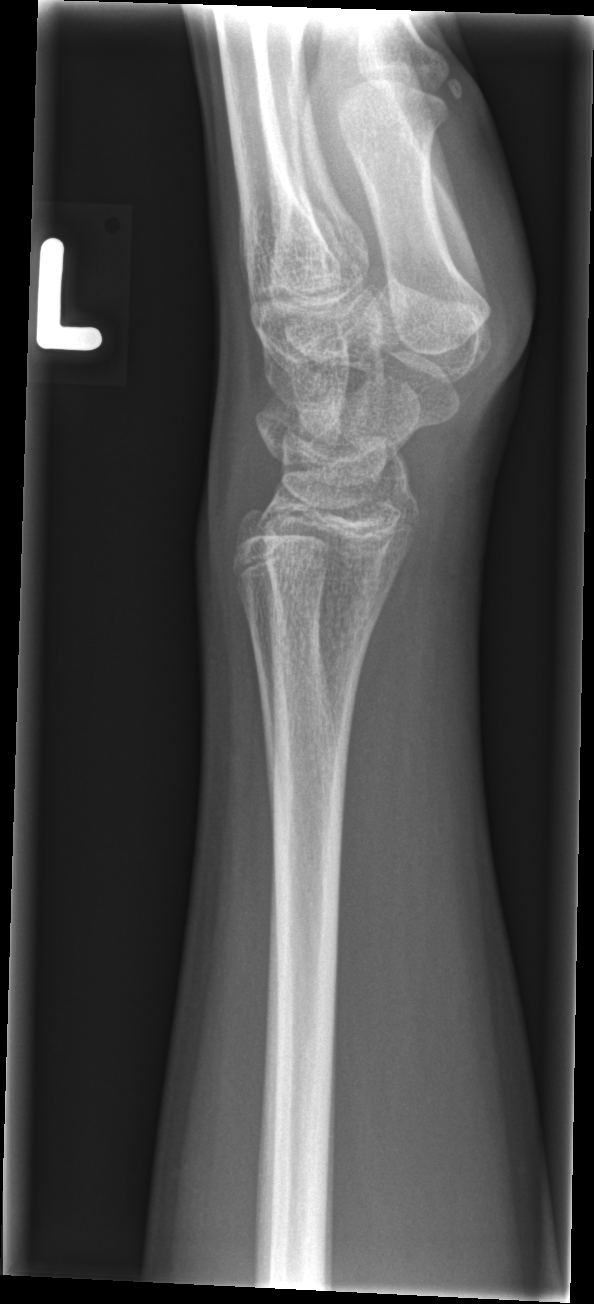 Lat projection | L wrist X-ray | 594 x 1304 px
- No Fx annotated.